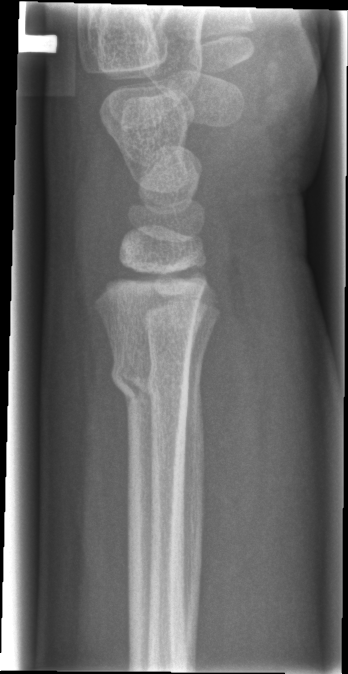
Left pediatric wrist radiograph; lat; pediatric patient (girl, age 6.7) —
* AO code 23-M/2.1.
* Two Fx at [x1=108, y1=353, x2=193, y2=420] [x1=143, y1=358, x2=207, y2=418].